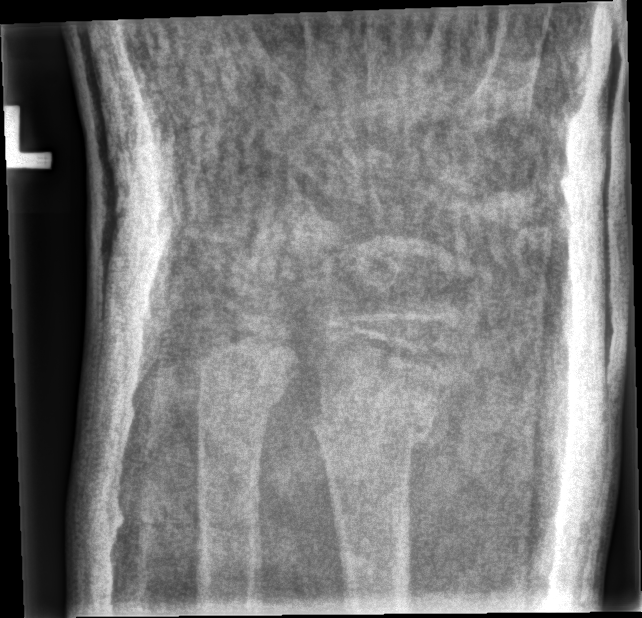
Frontal view; left wrist radiograph
AO code 23r-M/3.1; 23u-M/2.1. Bone fracture: 310 404 435 457 | 197 389 283 424.